PA/AP, right wrist plain radiograph of the wrist, pediatric patient (female, age 8.1), 529 by 926 pixels.
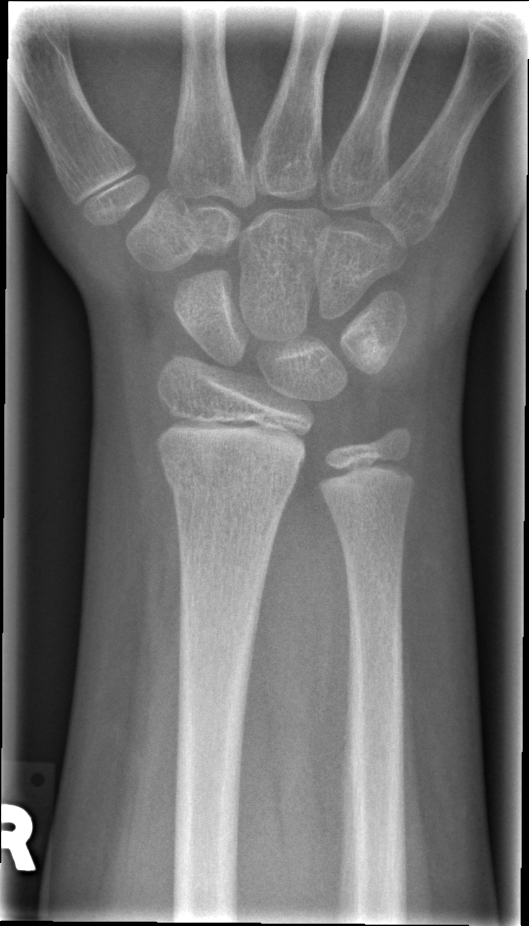
Boxes as x1,y1,x2,y2 (top-left / bottom-right, pixel units). AO/OTA classification: 23r-M/2.1. One fracture at (160, 449, 306, 497).